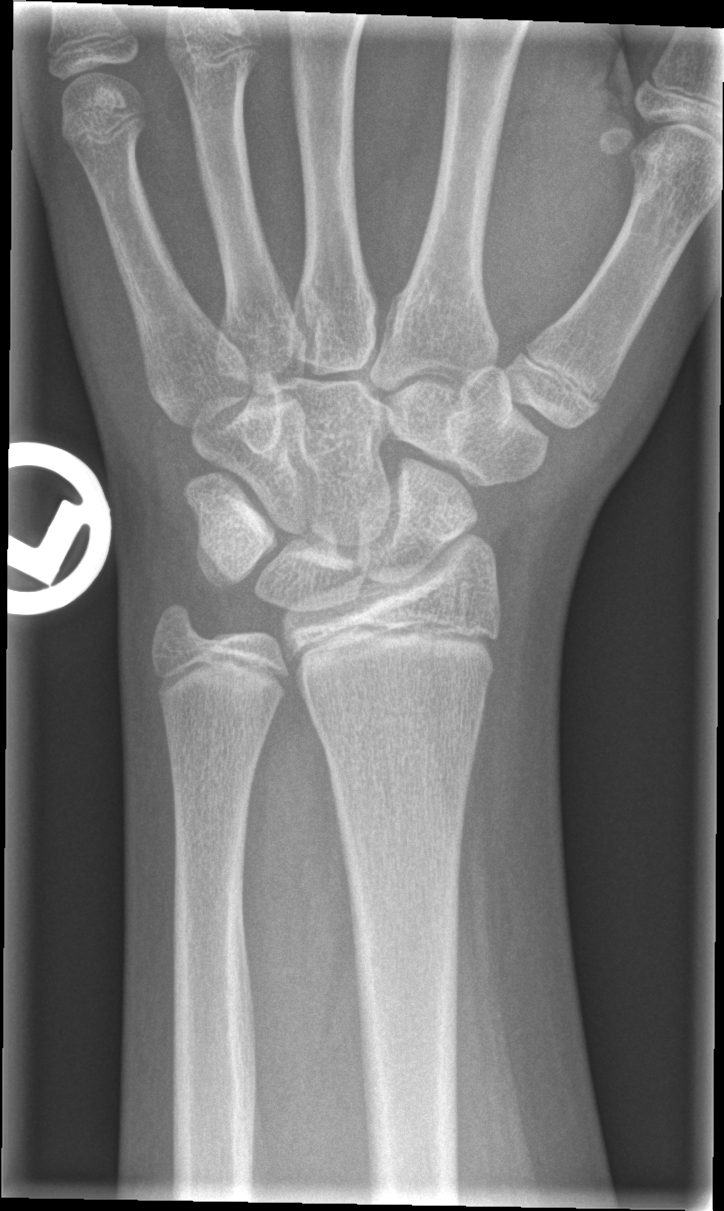 PA · L wrist radiograph · 13.4-year-old female · presentation radiograph · detector: Siemens · image size 724x1211:
No Fx annotated.